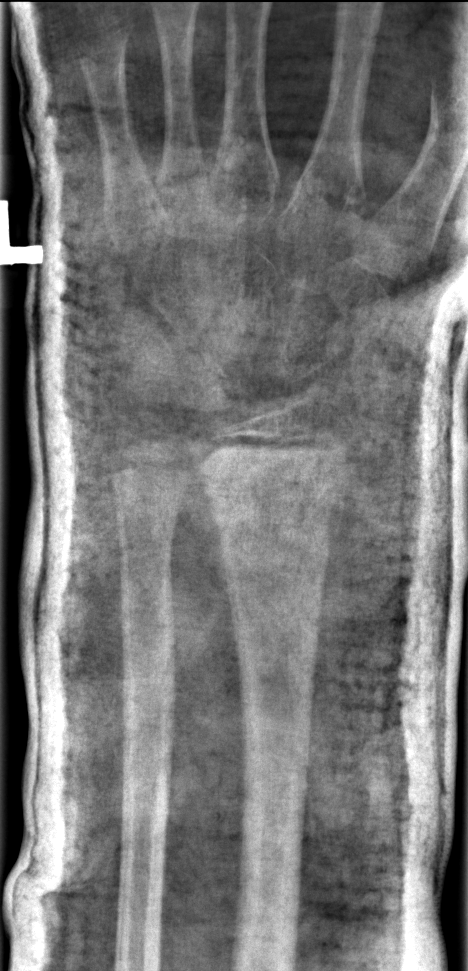

Left wrist XR | PA view | girl, 7.9 yo | follow-up study | cast present | 468x971 —
# coordinates are [x1, y1, x2, y2] in image pixels
fracture: (left=197, top=457, right=349, bottom=559)